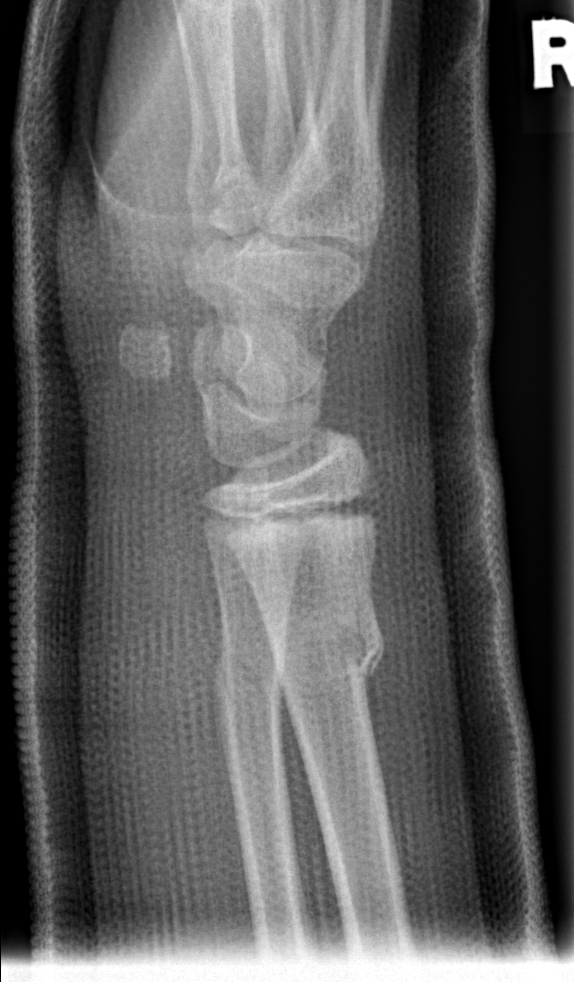 Right wrist pediatric wrist radiograph | lat view | male, 12.4 yo | cast in situ
AO/OTA classification: 23-M/3.1.
Two fractures at bbox(272, 598, 390, 702), bbox(211, 645, 287, 717).